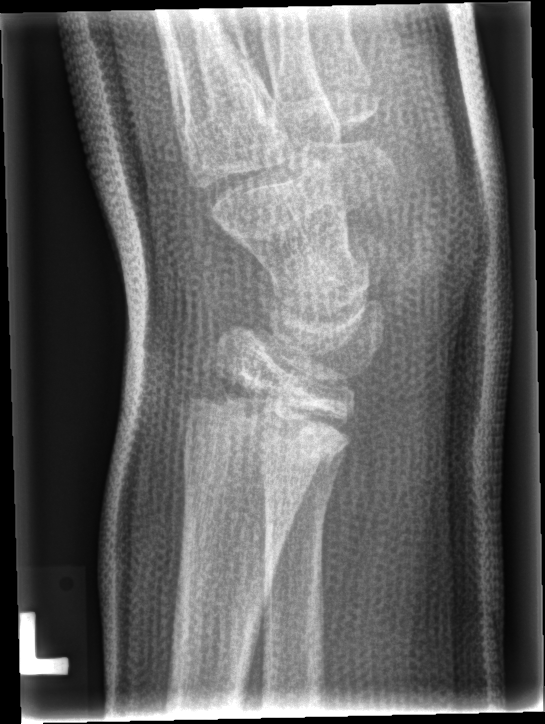
Lateral view; left wrist XR; detector: Siemens
Bone fracture: 1 @ [176, 372, 353, 487]